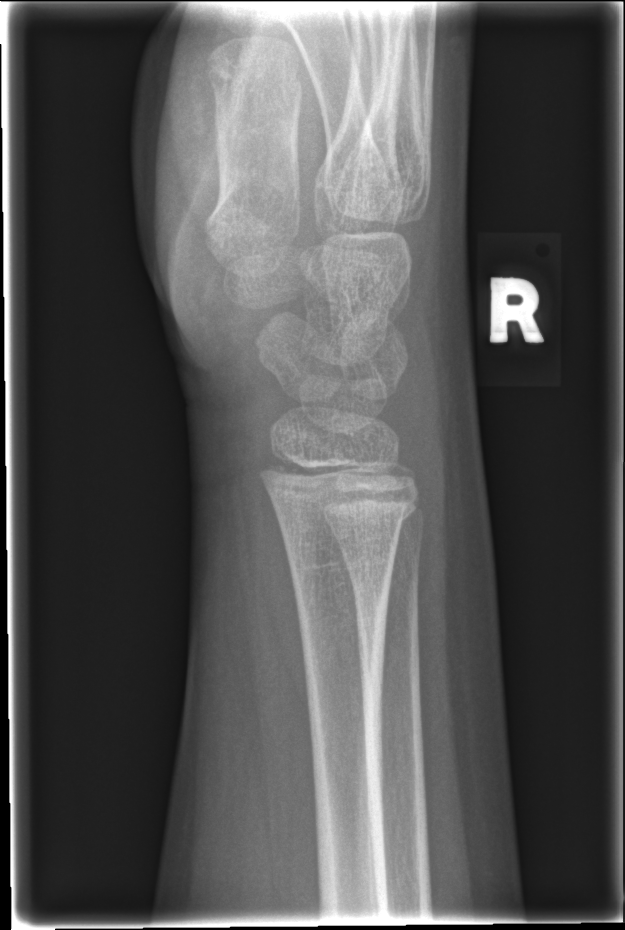 Right pediatric wrist radiograph | lat projection | boy, 8.6 yo:
(pixel coordinates, top-left origin, xyxy)
Q: Fracture present?
A: Fracture: bbox(267, 478, 419, 542)
Q: AO code?
A: AO/OTA classification: 23r-M/2.1